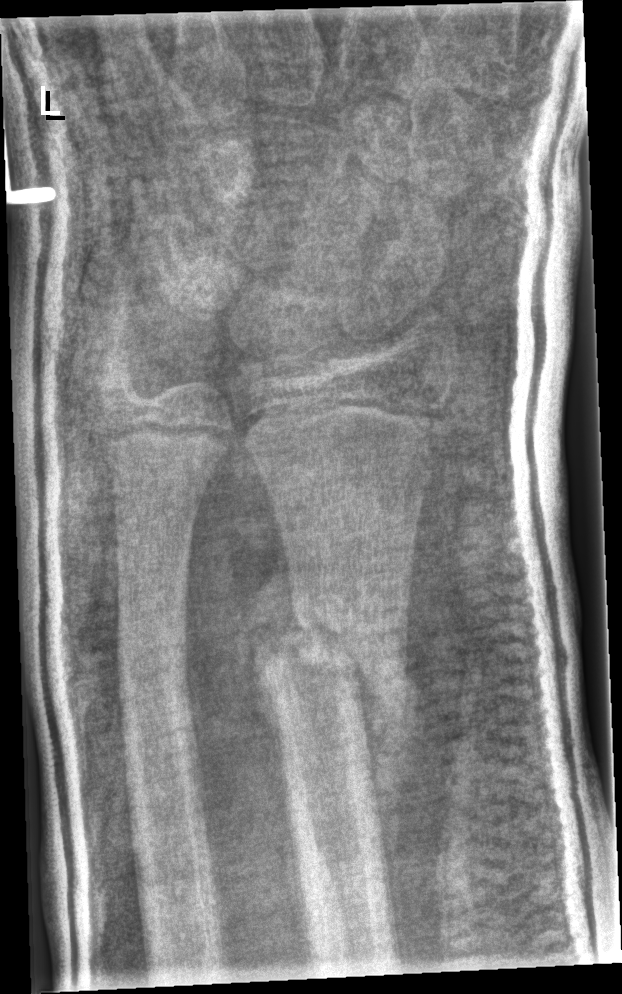 Lt wrist XR · frontal · cast in situ · image width 89.6 mm
• Two periosteal new bone at (353, 654, 425, 954), (236, 525, 310, 739).
• Two Fx at (257, 603, 405, 712) (111, 620, 199, 735).